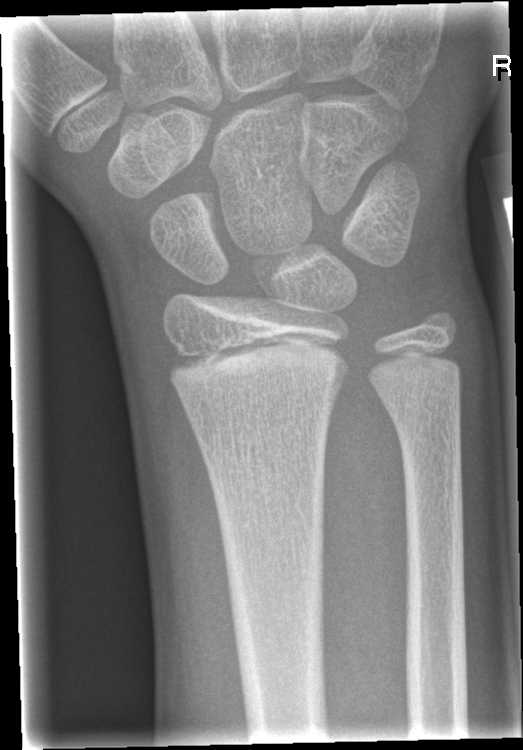

Rt wrist plain film, posteroanterior projection, pediatric patient (male, age 11.4), index exam —
fracture: none labeled